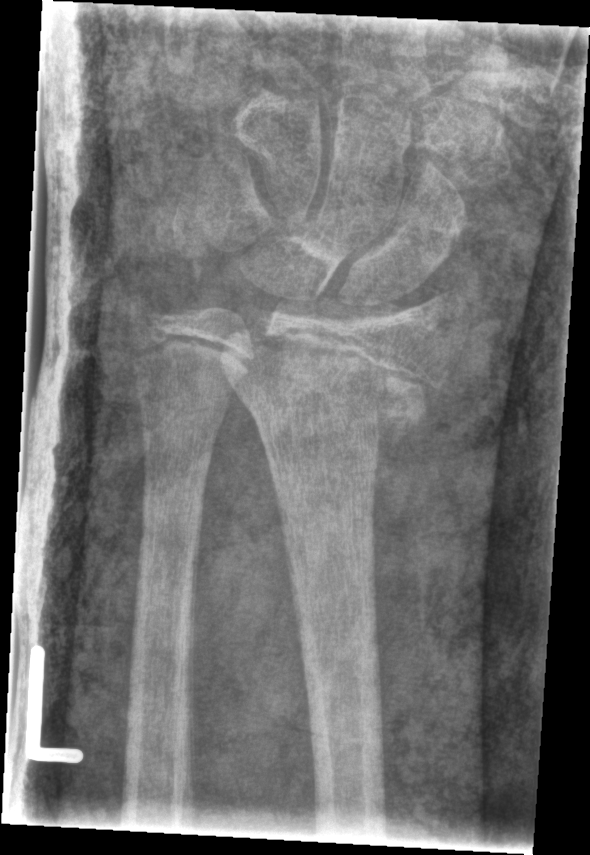
Frontal projection, Lt wrist radiograph, boy, 14.6 yo.
{
  "fracture": "1 @ bbox(216, 320, 456, 462)"
}